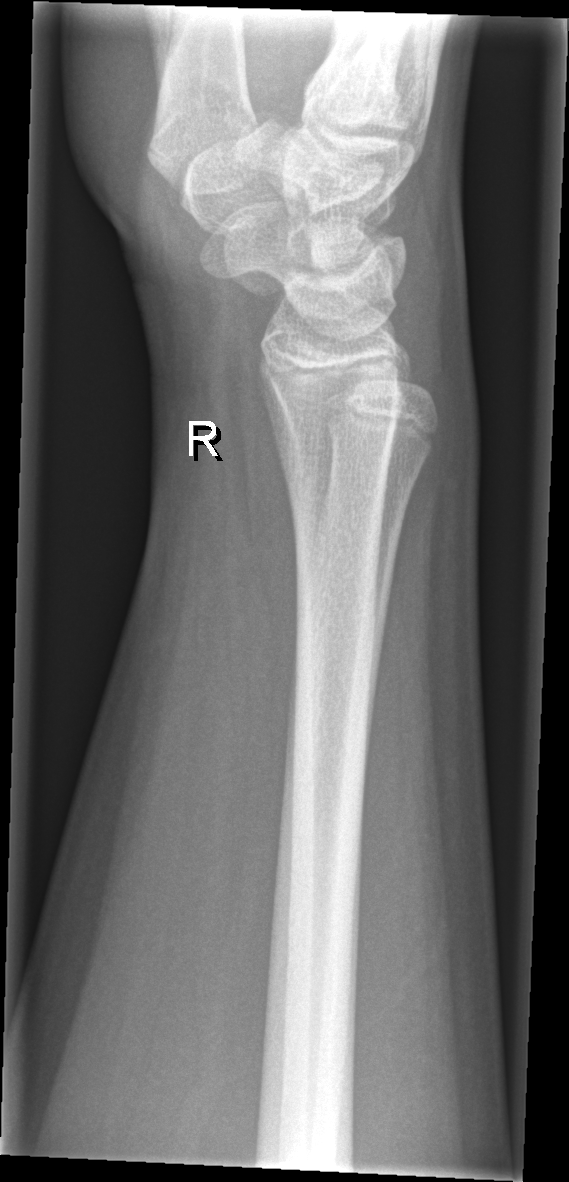

Lateral, Rt wrist X-ray, presentation radiograph, 81.9 mm image width
{
  "fracture": "none labeled"
}